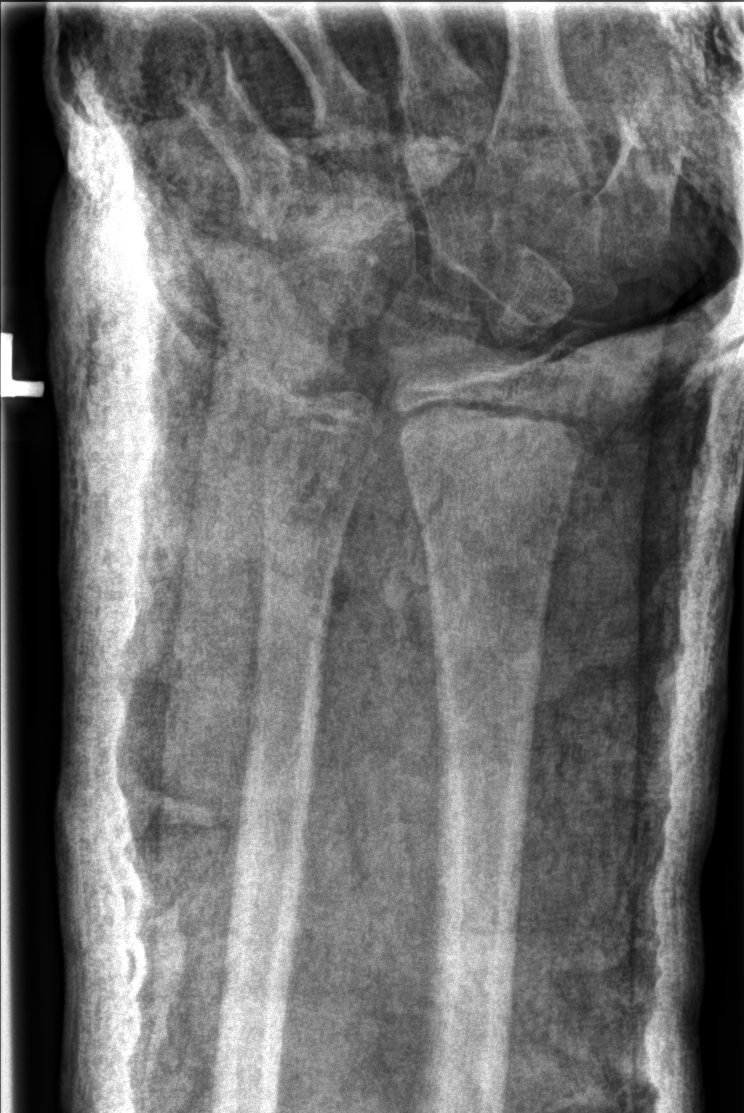
Frontal view · Lt wrist radiograph · female, 12.4 yo —
fracture: present but not clearly seen in this view
ao: 23r-E/2.1; 23u-E/7